PA/AP; left wrist pediatric wrist radiograph; 12.9y F; presentation radiograph; Siemens:

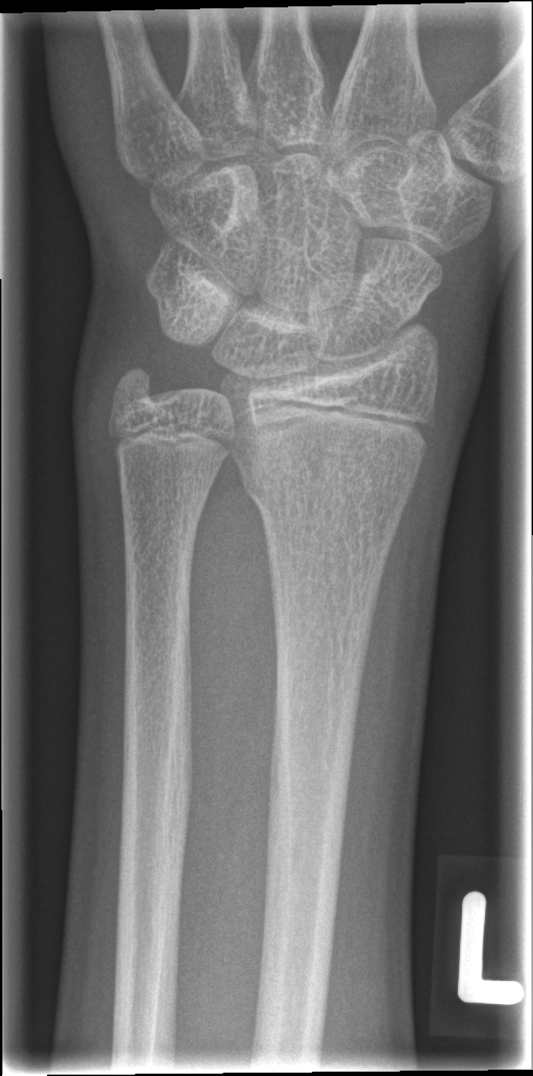

AO classification = 23r-M/2.1
fracture = (left=239, top=472, right=414, bottom=539)